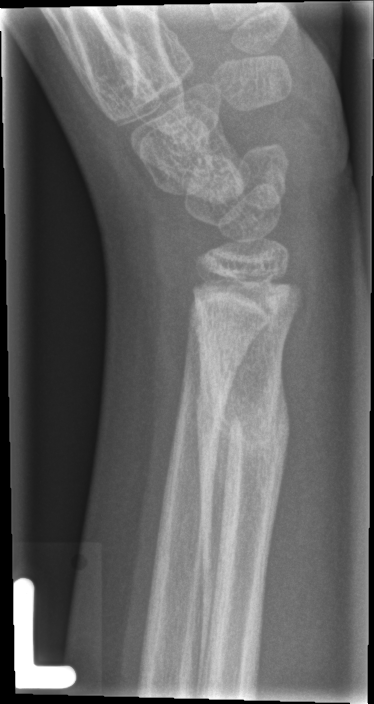

Left wrist pediatric wrist radiograph, lateral, 6.8-year-old female:
AO/OTA classification: 23r-M/3.1; 23u-M/2.1.
One periosteal thickening at [196, 365, 233, 698].
Fx identified at [200, 379, 292, 470].